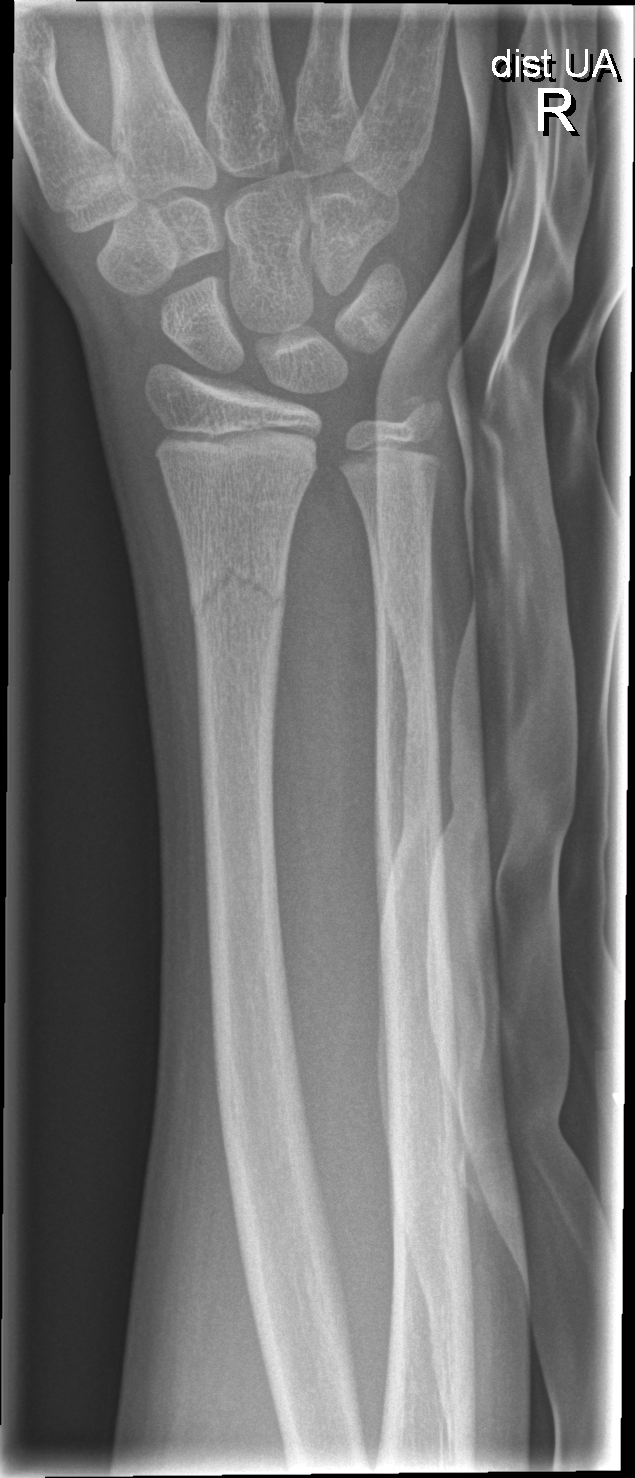
AP view, right wrist plain film.
Two fractures at 183,544,292,632 | 392,384,451,440.
Fracture classified AO/OTA 23r-M/3.1; 23u-E/7.